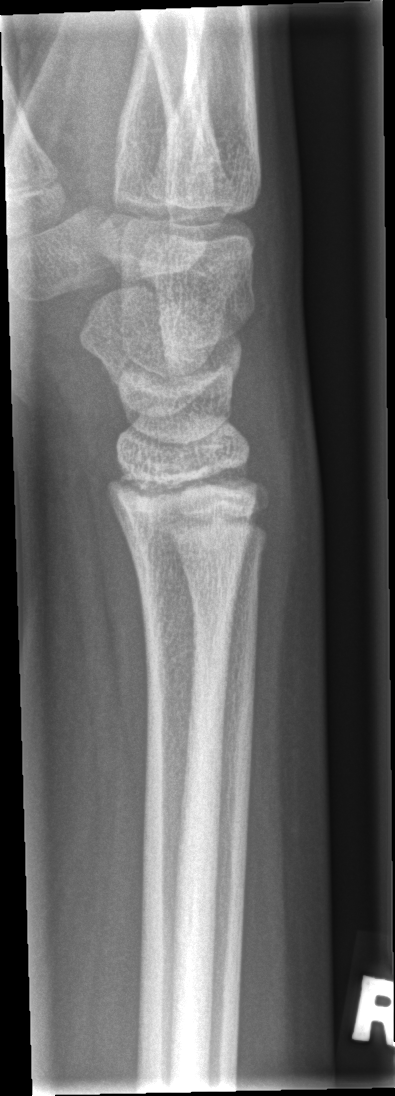

R wrist XR; lat view; pediatric patient (boy, age 12); initial study; acquired on Siemens
Fracture: none labeled.